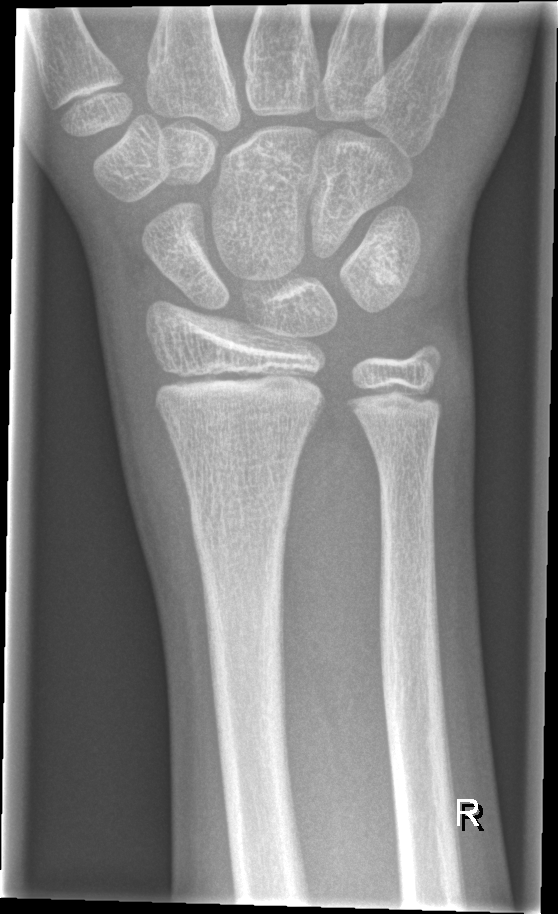
Right wrist plain film | PA view | boy, 10.6 yo | initial study —
(coordinates are [x1, y1, x2, y2] in image pixels)
Fx: 186,485,295,567
AO classification: 23r-M/2.1